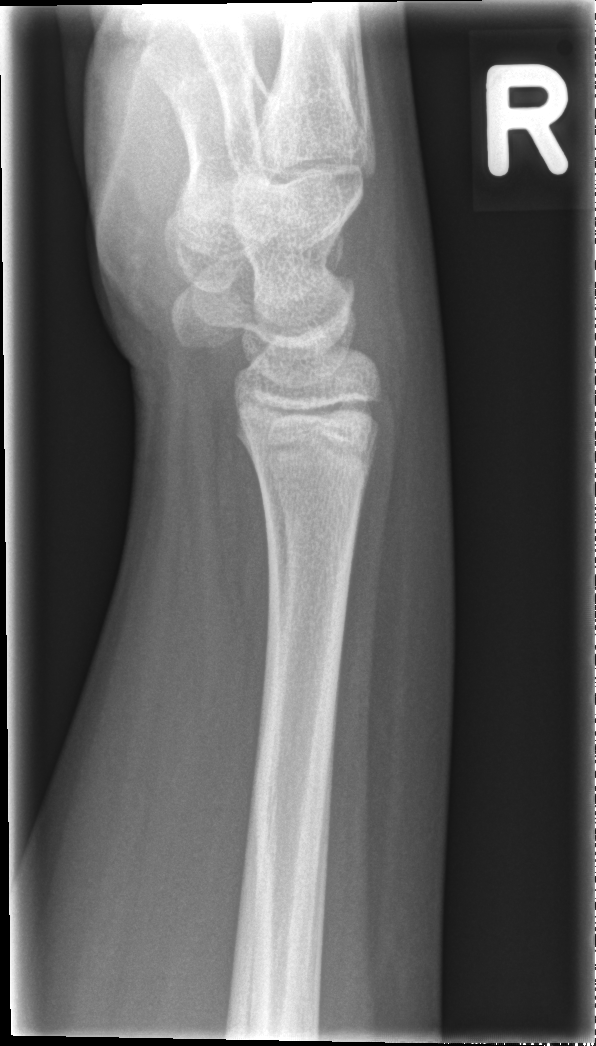 Right wrist plain film, lat
  fracture: none labeled